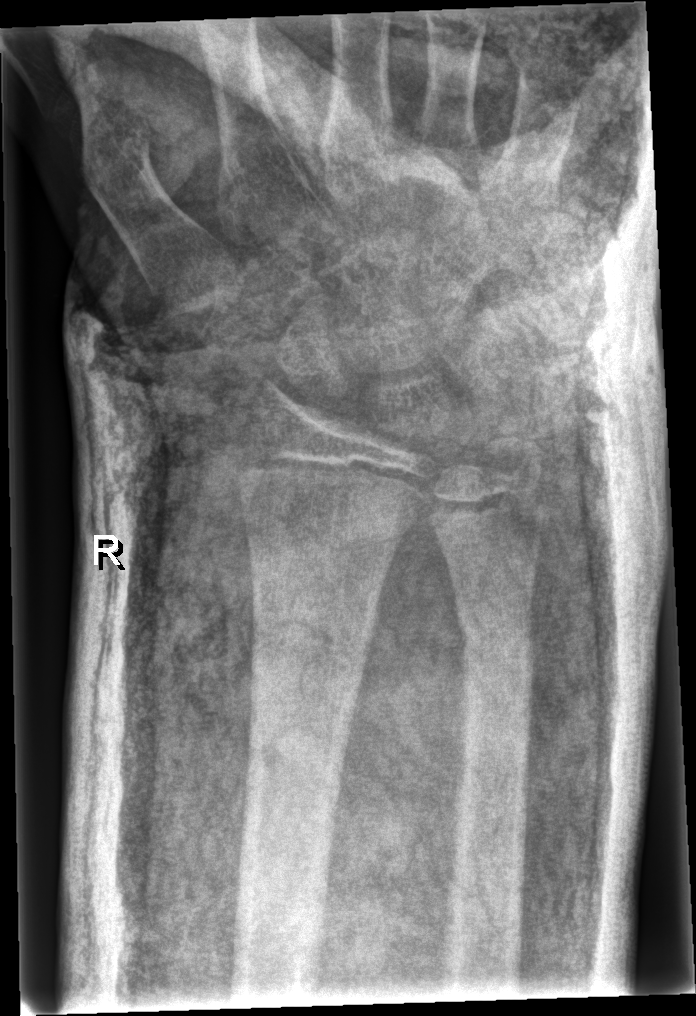
R wrist XR, PA projection, in cast, image width 100.2 mm —
Bone fracture: 2 @ [246, 588, 374, 688] [453, 612, 539, 687]